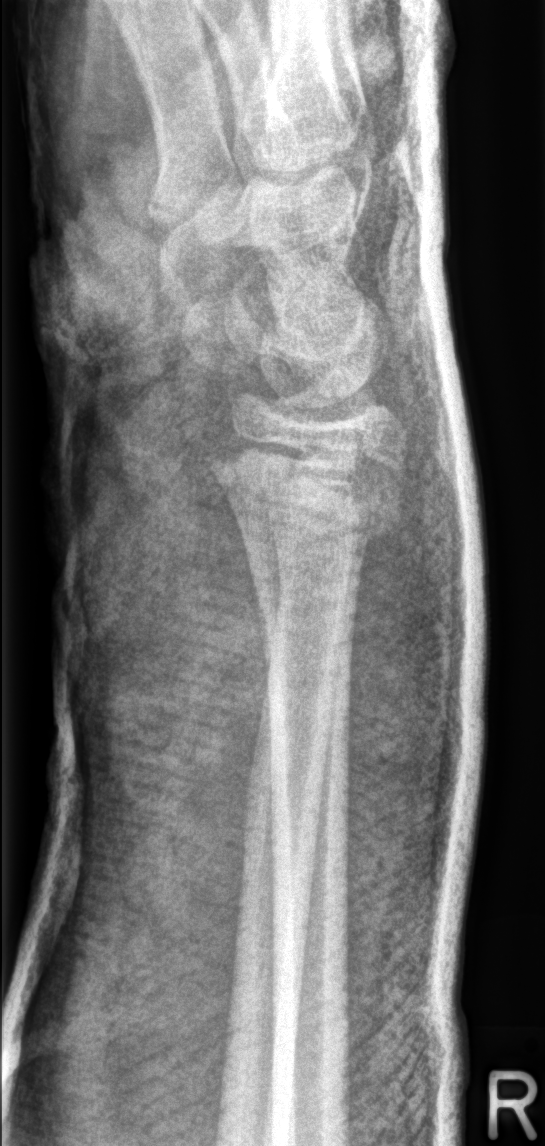
Lat | R wrist radiograph | cast present.
AO code 23r-E/2.1; 23u-E/7. Fx: [x1=200, y1=421, x2=411, y2=552].